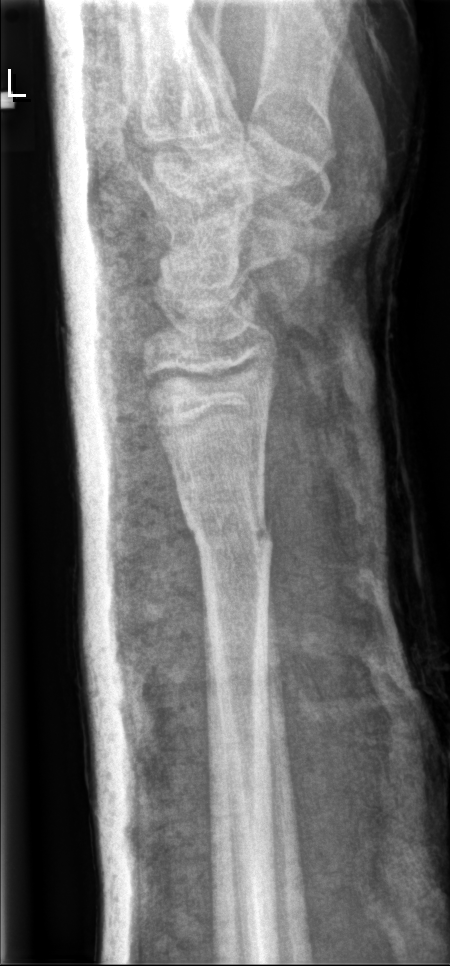

Lateral view; left wrist plain film; 10y F —
(bounding boxes in image-pixel xyxy)
Q: What is the AO/OTA classification?
A: AO code 23r-M/3.1; 23u-M/2.1; 23u-E/7
Q: Any fracture seen?
A: Fracture identified at 181 495 276 570